R wrist plain film · lat · index exam · 59.5 mm image width · 413 x 1196 px.

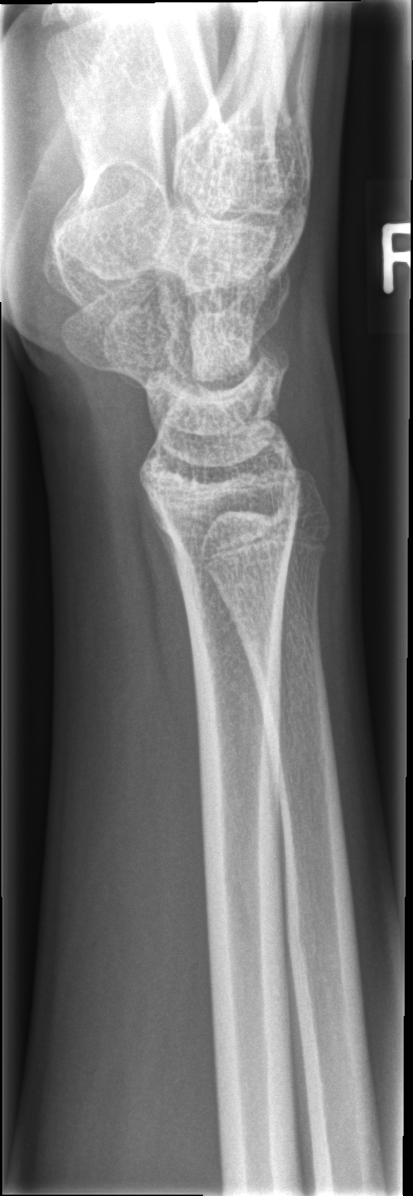

Q: Locate any fractures.
A: No fracture annotation